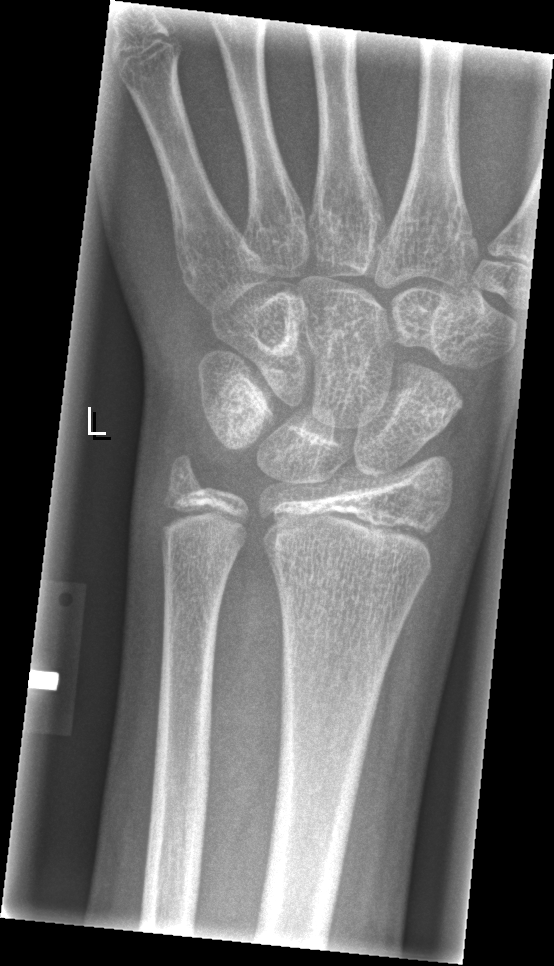
Left wrist XR; frontal projection; pediatric patient (girl, age 10.5); presentation radiograph; Siemens; 554x966 —
Fracture: none labeled.